Left wrist XR; lat view; 11.2y M; equivocal findings; 524 x 1124 px. 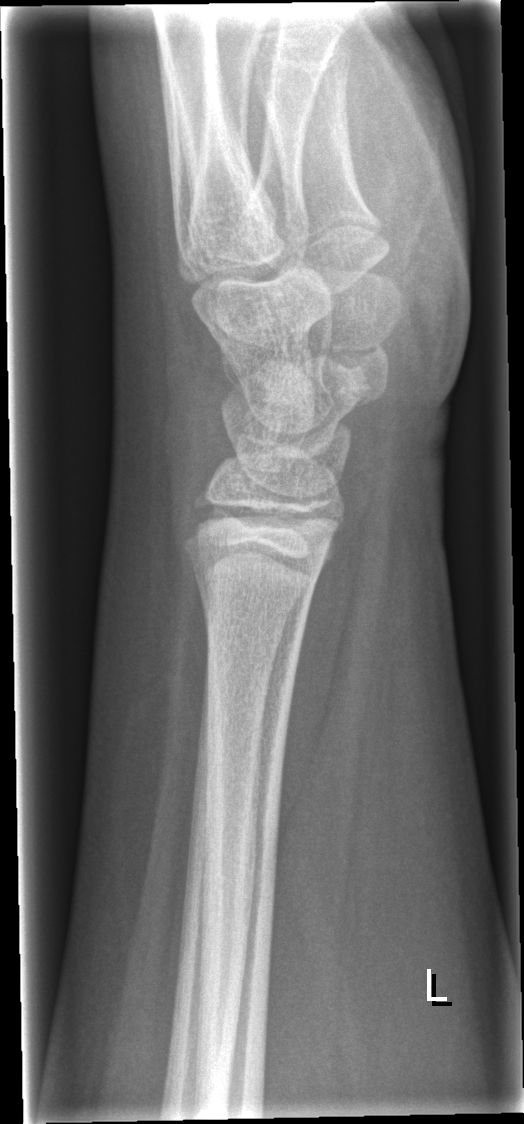
Pixel coordinates, top-left origin, xyxy. Fx — 190,546,329,628. Fracture classified AO/OTA 23r-M/2.1.